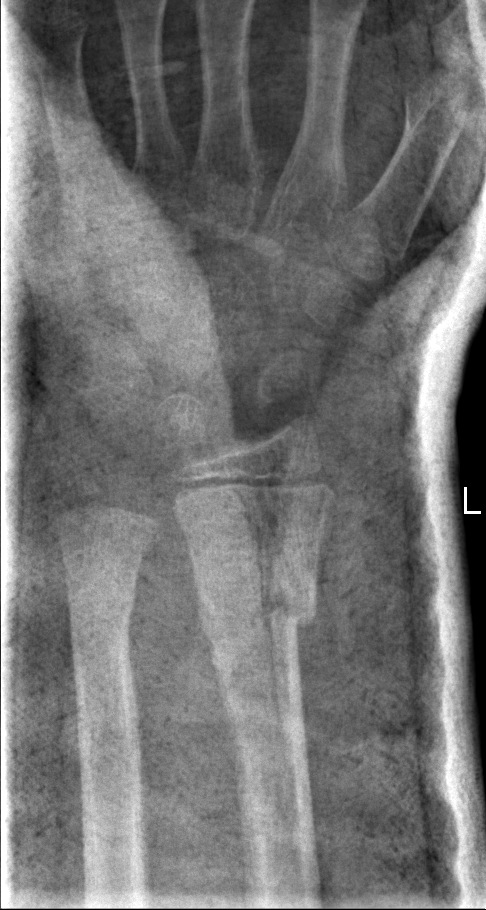
Left wrist XR, AP view, age 6.5 y, female.
Bone fracture identified at (195, 573, 322, 662); (57, 558, 143, 648).